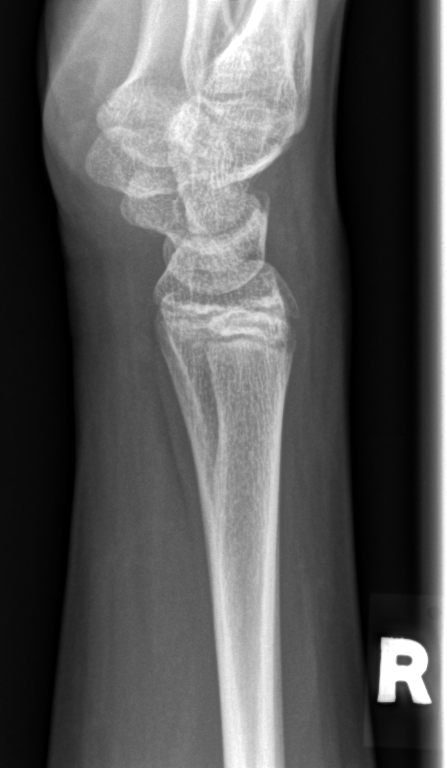

Right wrist plain radiograph of the wrist · lateral · presentation radiograph · image 64.4 mm wide.
Fx = none labeled